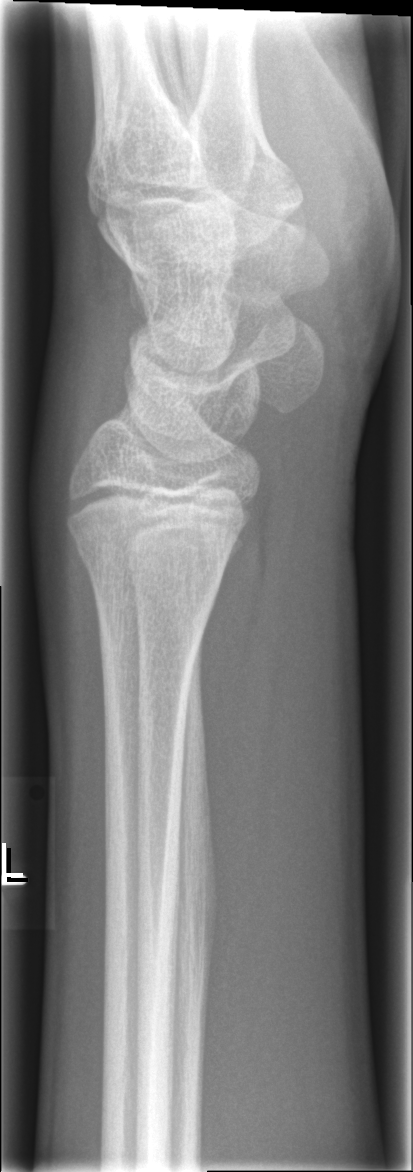

Lt pediatric wrist radiograph | lat view | 14-year-old male | initial study | image width 59.5 mm | 413 x 1172 px:
Fracture identified at [69, 521, 230, 610].